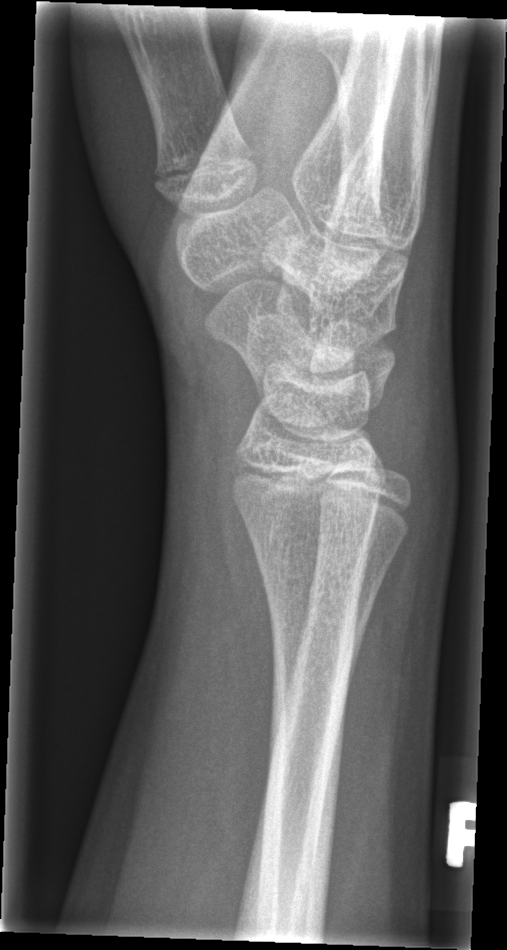
Right plain radiograph of the wrist | lat | 10.9-year-old girl —
Fx = none labeled